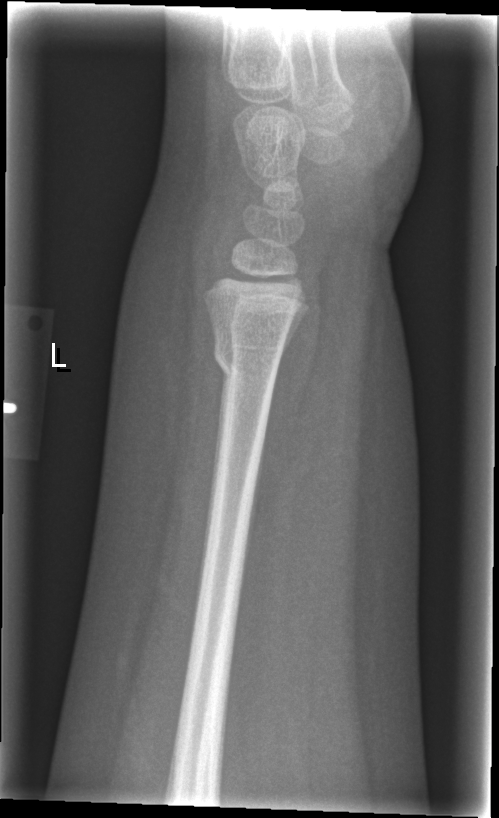
Left wrist radiograph | lateral | 5y F | 499 by 818 pixels
  fracture: (208, 333, 286, 389) (227, 303, 297, 357)
  softtissue: 1 @ (110, 185, 218, 454)
  ao: 23-M/2.1